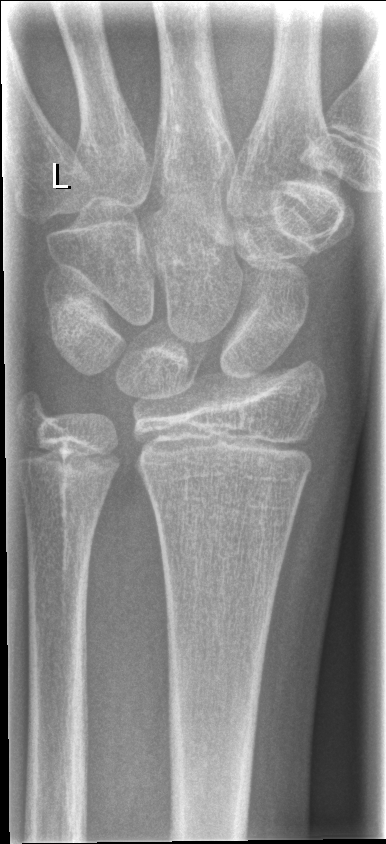
Frontal; Lt plain radiograph of the wrist; 13.5y M.
Fracture: none labeled.